PA projection · right wrist X-ray · 6.5y F · acquired on Siemens
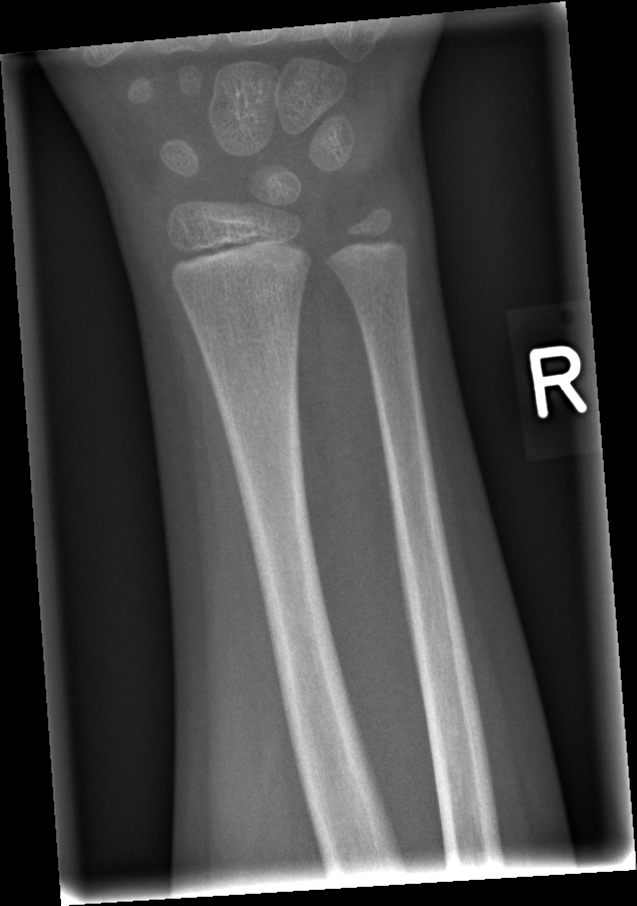
Q: Fracture present?
A: Fracture: present but not clearly seen in this view
Q: What is the AO/OTA classification?
A: AO code 23r-M/2.1